Posteroanterior · right wrist pediatric wrist radiograph · 14.7-year-old boy · presentation radiograph

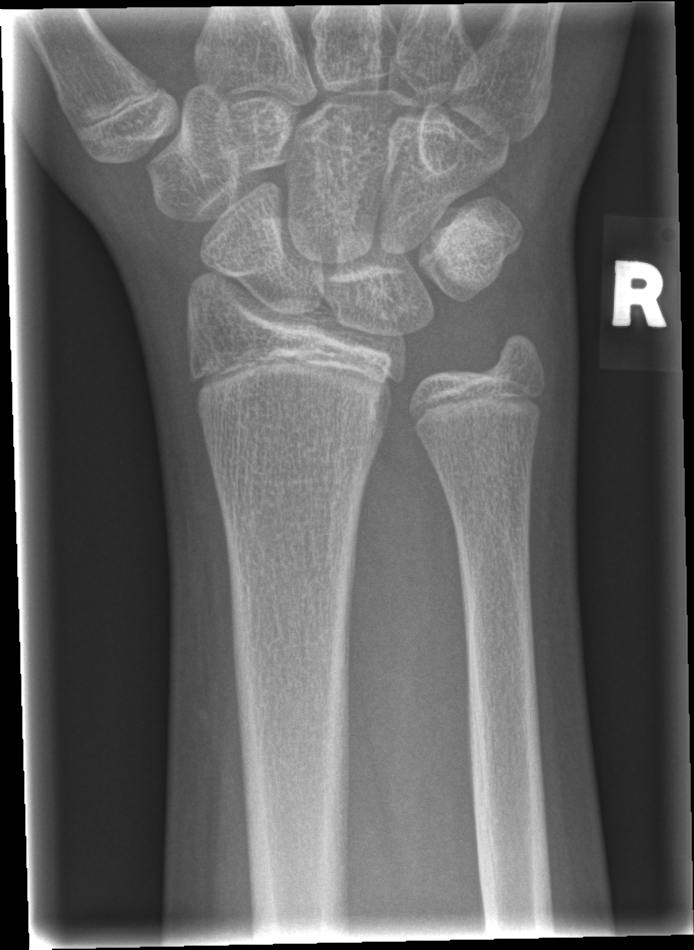

fracture: none labeled